L pediatric wrist radiograph; lat

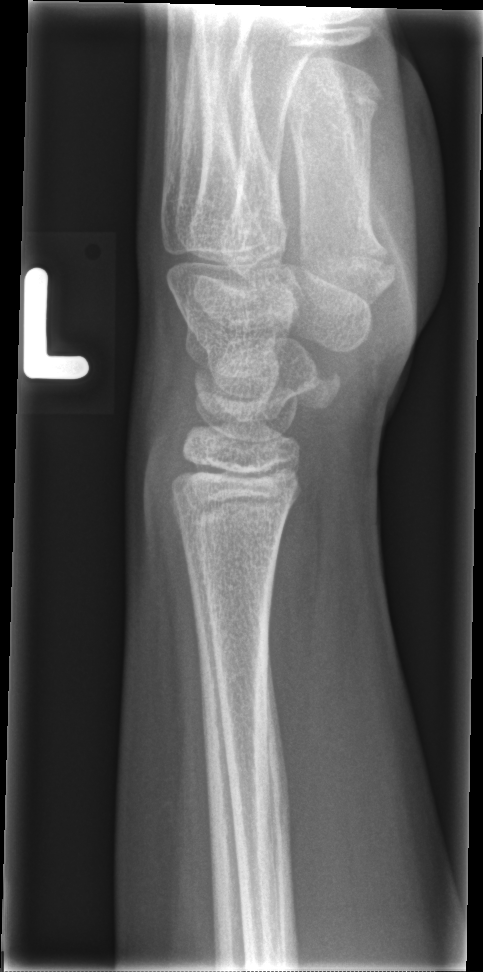 bone fracture: none labeled